Lat projection | left wrist plain film | acquired on Siemens | 392 by 1058 pixels
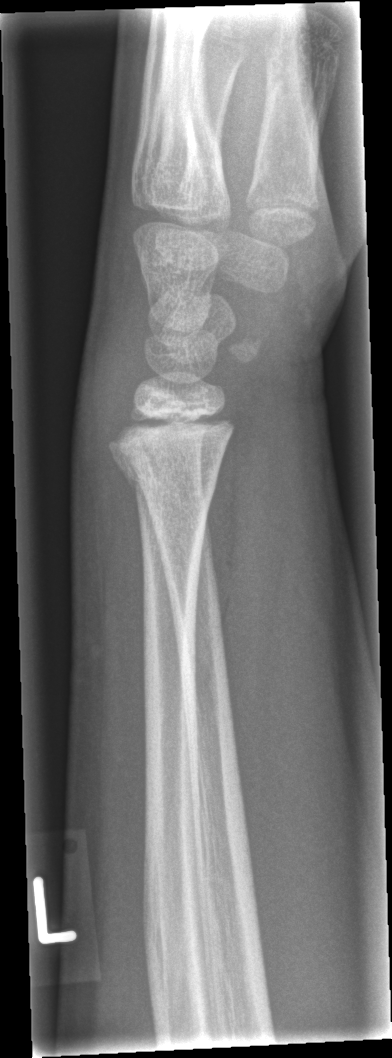
(pixel coordinates, top-left origin, xyxy)
Q: Any fracture seen?
A: Fracture: bbox(107, 410, 226, 503)
Q: Pronator fat-pad sign?
A: Pronator sign — bbox(221, 376, 292, 724)